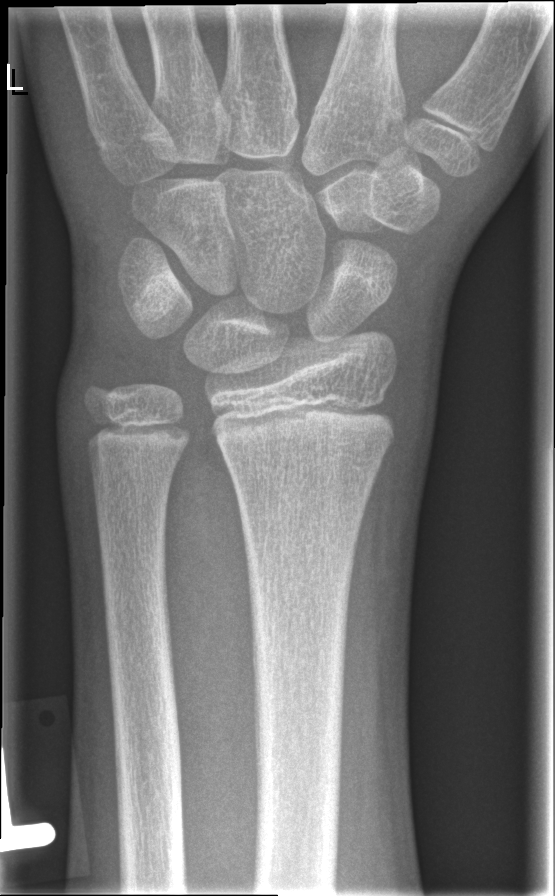 AP; Lt wrist X-ray:
FINDINGS: No fracture labeled.